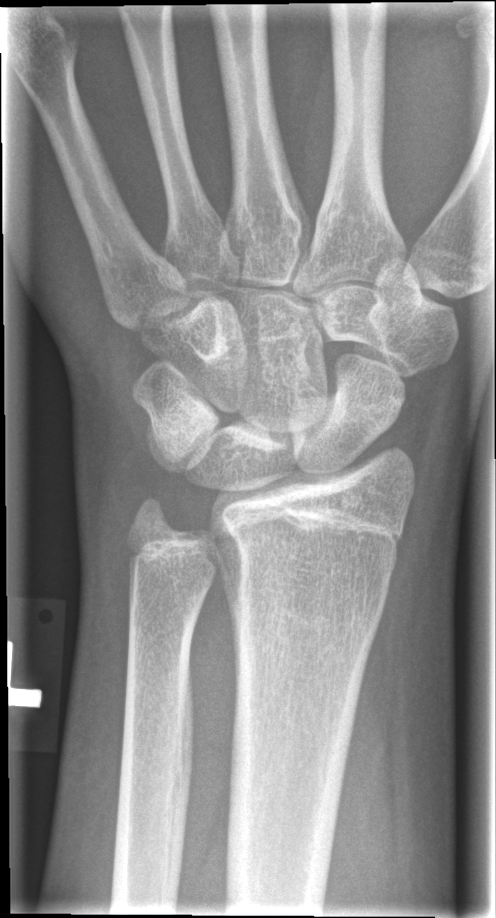 PA/AP, left wrist plain radiograph of the wrist:
* Fracture classified AO/OTA 23r-M/3.1.
* Fracture — (208, 546, 393, 618).